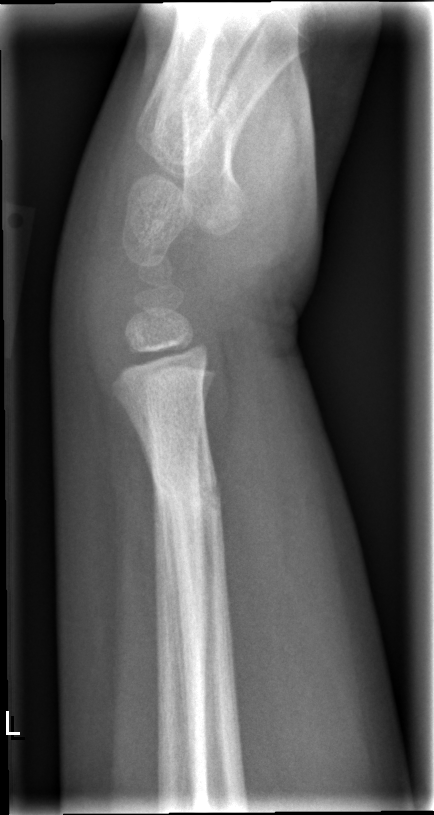
Lt wrist X-ray; lateral projection; 4.8-year-old girl; image 62.5 mm wide:
Findings: Fracture classified AO/OTA 23r-M/3.1. Osteopenia. Fx — bbox(145, 463, 224, 513).